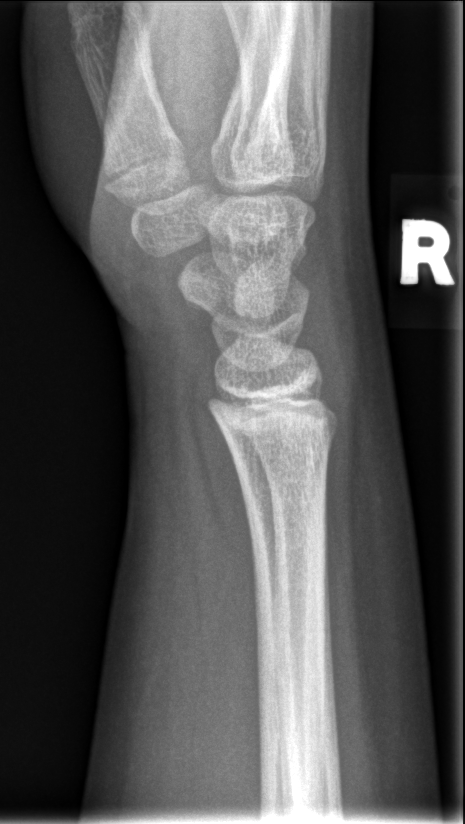 Rt plain radiograph of the wrist, lateral projection, pediatric patient (female, age 8.1), equivocal findings, detector: Siemens
Fx — 222,408,343,466.
AO code 23r-M/2.1.